Lateral projection · Rt wrist radiograph · in cast —

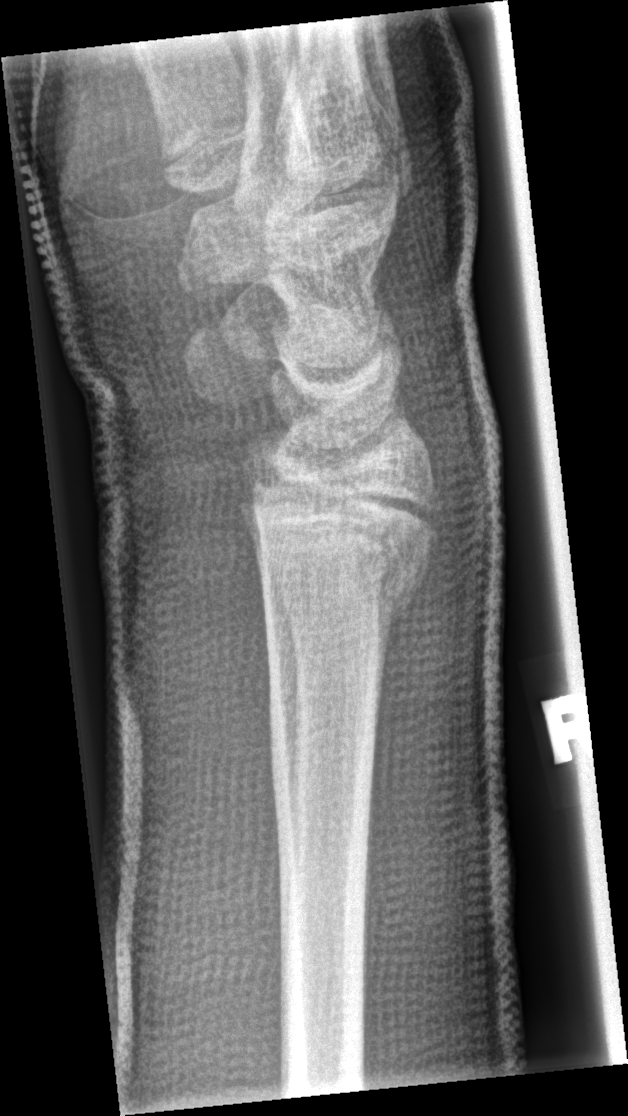 FINDINGS: (bounding boxes in image-pixel xyxy) Fracture classified AO/OTA 23r-E/2.1; 23u-E/7. Fx identified at 236,468,441,641.